Left wrist pediatric wrist radiograph | PA/AP | 64.8 mm image width —
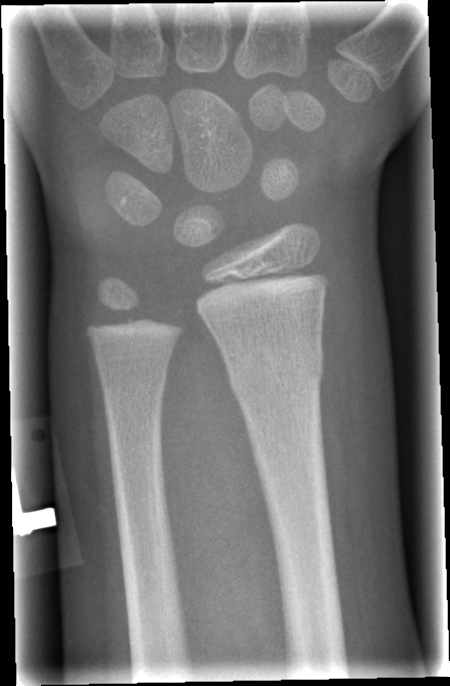 Fracture identified at (left=221, top=348, right=328, bottom=400); (left=98, top=366, right=171, bottom=416).
AO code 23-M/2.1.